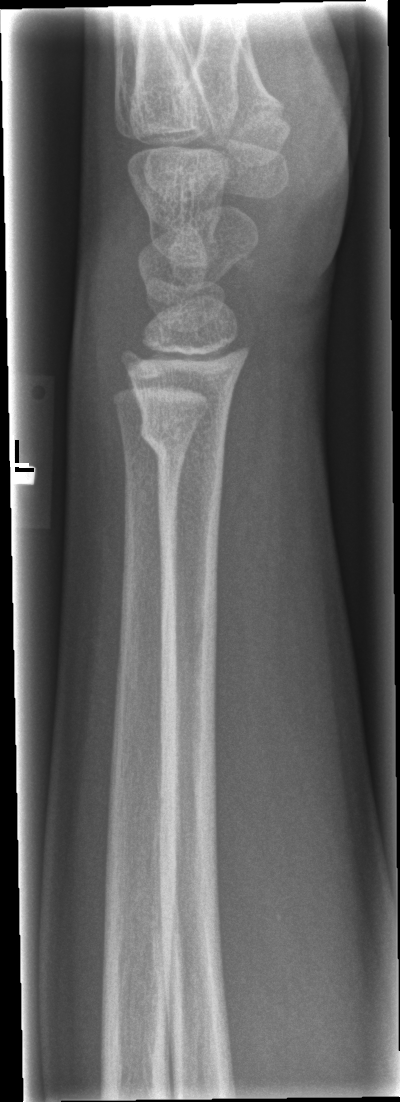
Lat projection, Lt wrist radiograph:
Coordinates are [x1, y1, x2, y2] in image pixels. Fracture: 136,409,228,478.